Right wrist pediatric wrist radiograph · lateral · age 7.3 y, male · cast in situ 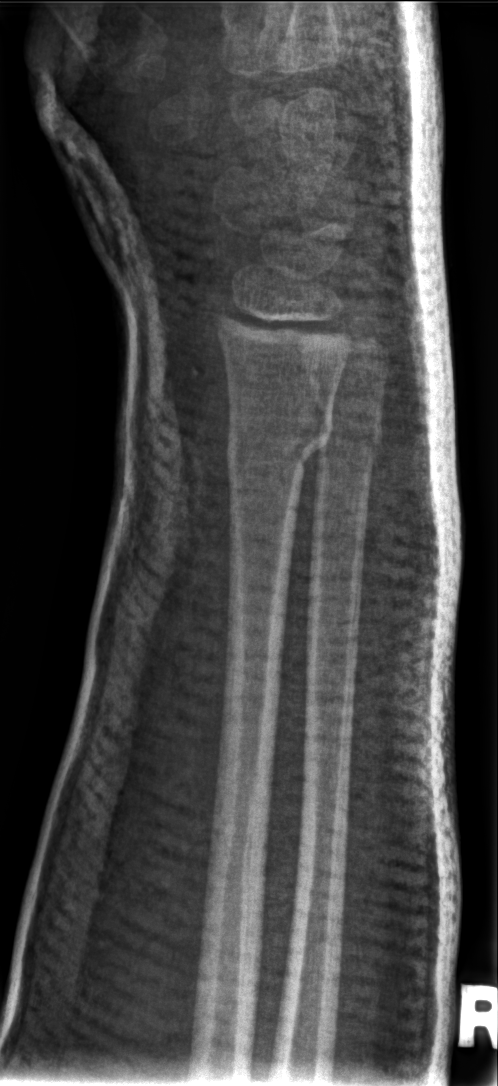

Two Fx at 223,393,338,487; 317,405,389,464.
Fracture classified AO/OTA 23-M/2.1.